L wrist XR, PA projection, detector: Siemens. 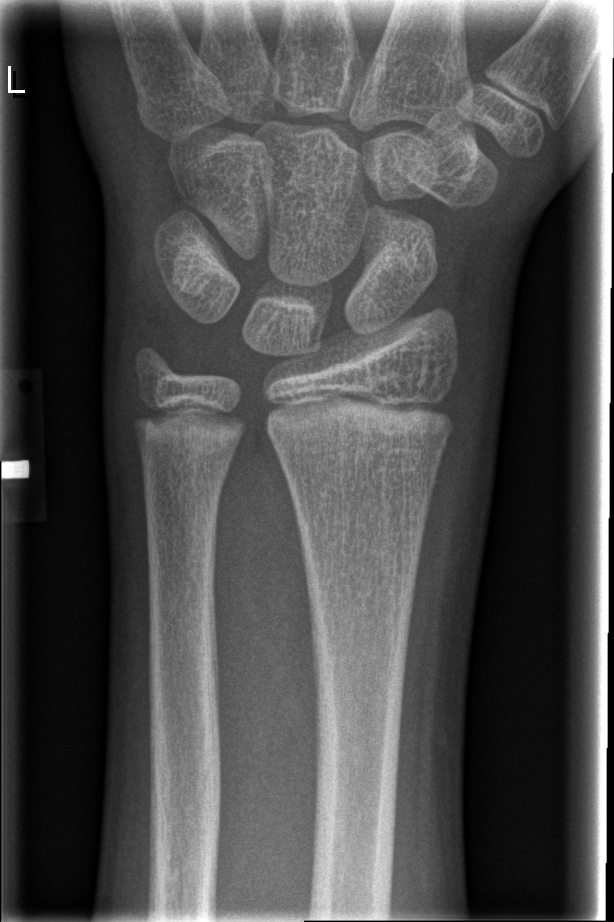
{
  "fracture": "present but not clearly seen in this view"
}